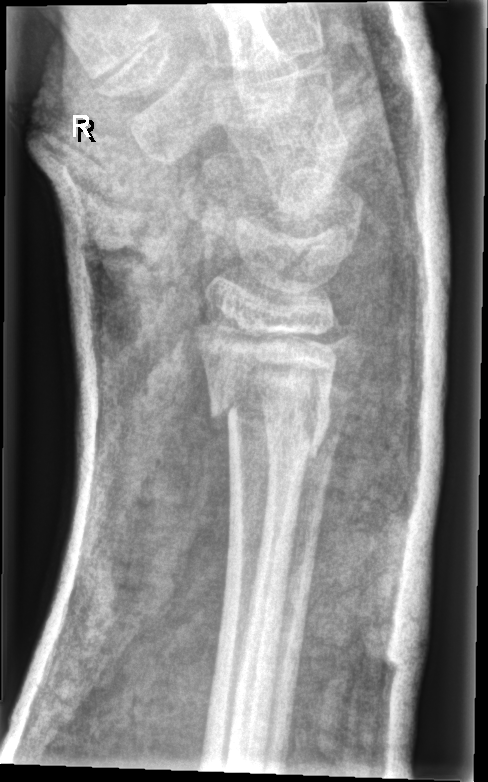

Lateral projection | Rt pediatric wrist radiograph | 11.5-year-old male | follow-up | in cast.
  # bounding boxes in image-pixel xyxy
  fracture: <205,385>-<334,462>